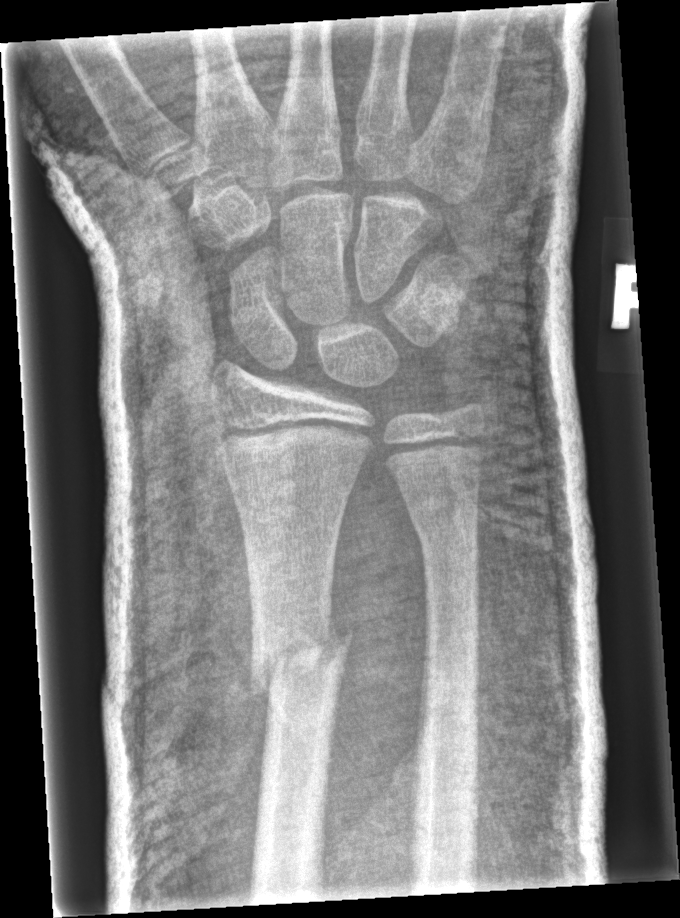
Rt wrist radiograph · posteroanterior · pediatric patient (female, age 10.6) · in cast · 680 x 918 px:
Pixel coordinates, top-left origin, xyxy.
Two fractures at 245,609,356,705 | 403,490,483,548.
AO code 23-M/3.1.